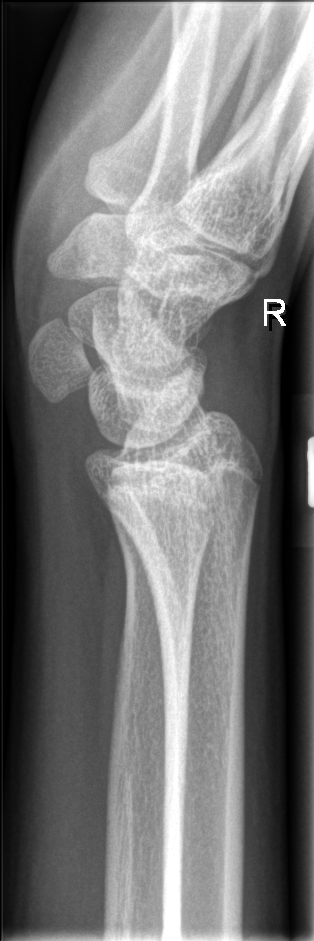 Lat view | right wrist plain radiograph of the wrist | girl, 17.5 yo | detector: Siemens | image size 314x941
• Fx: none.